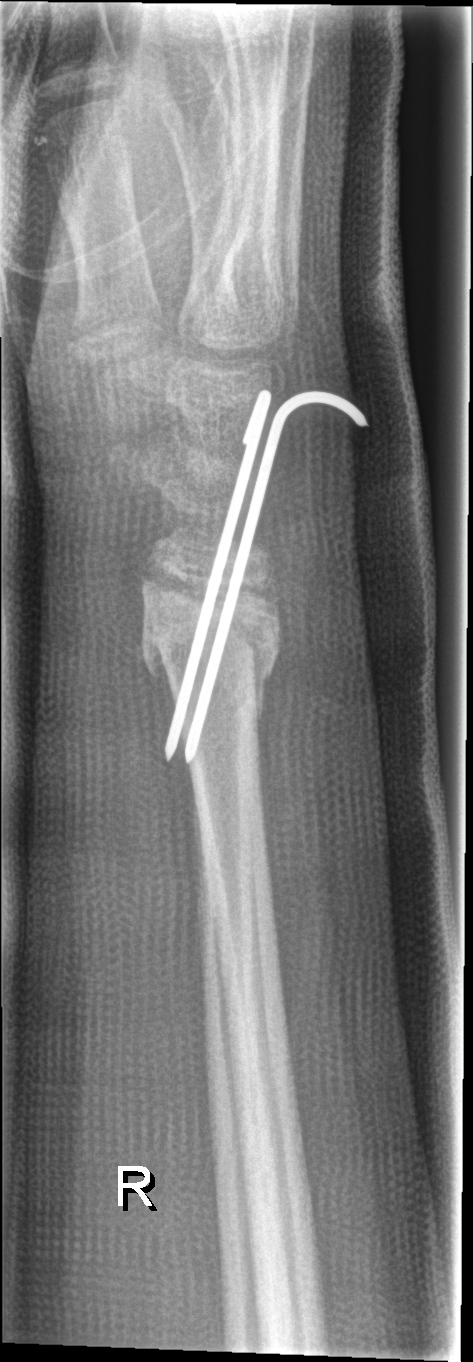 Right pediatric wrist radiograph; lateral view; imaged through cast; image width 68.1 mm —
Boxes as x1,y1,x2,y2 (top-left / bottom-right, pixel units). Fx: 140 638 286 732. Metal: 159 380 373 771.